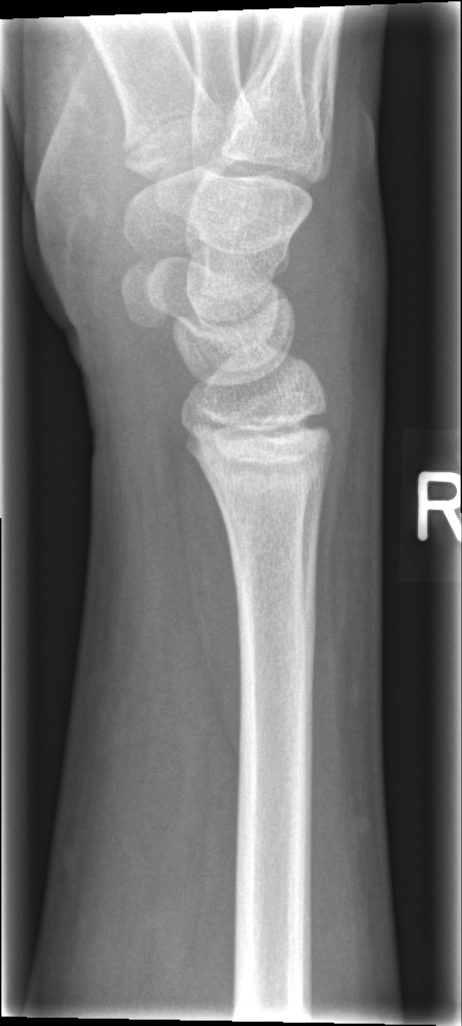
Lat · R wrist X-ray · 15.4y M · image 66.5 mm wide —
No fracture bounding box.